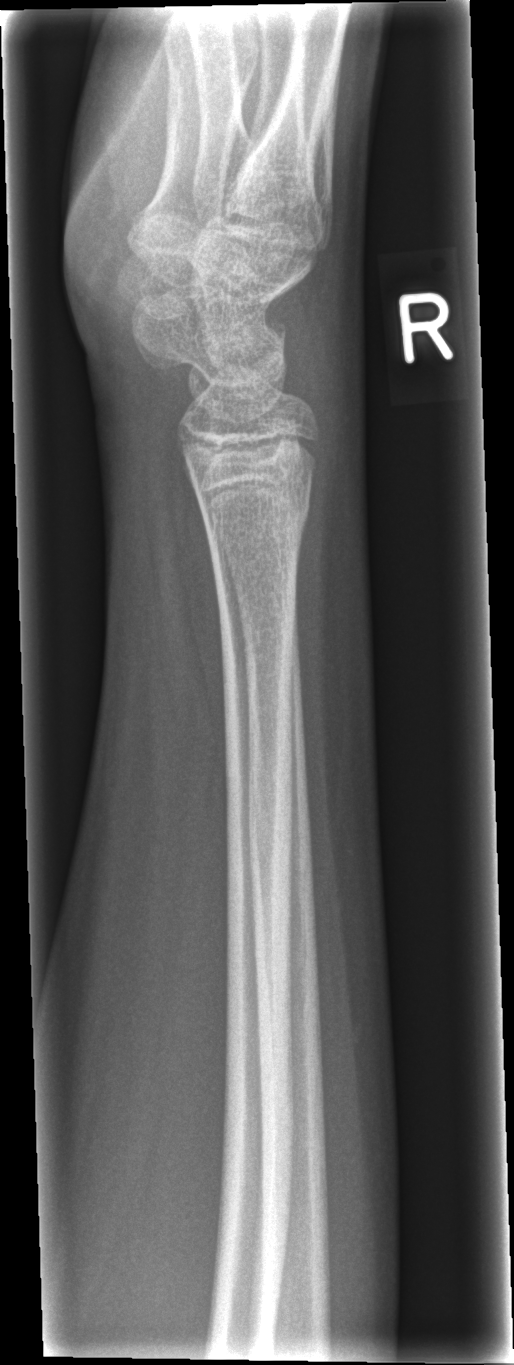
Lateral projection · Rt wrist XR · age 13.1 y, female:
Q: Fracture present?
A: One bone fracture at (201, 491, 312, 547)
Q: What is the AO/OTA classification?
A: AO/OTA classification: 23r-M/2.1